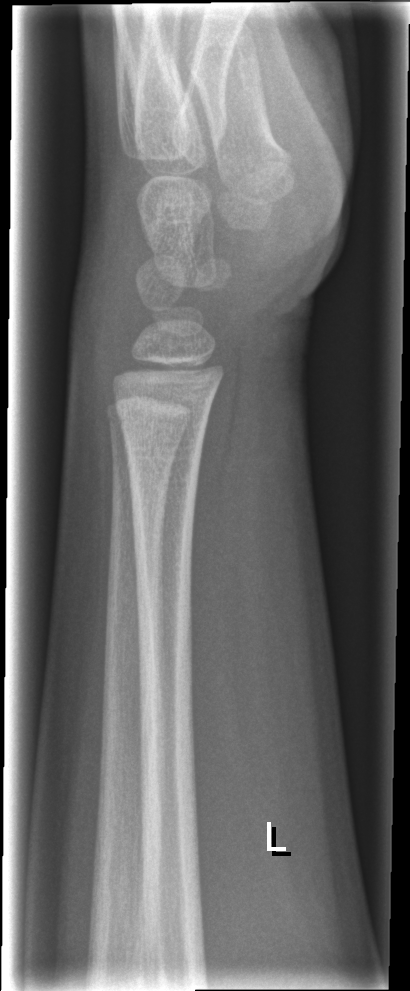 Lat, L wrist XR, age 6.5 y, male, presentation radiograph.
Fracture: none labeled.